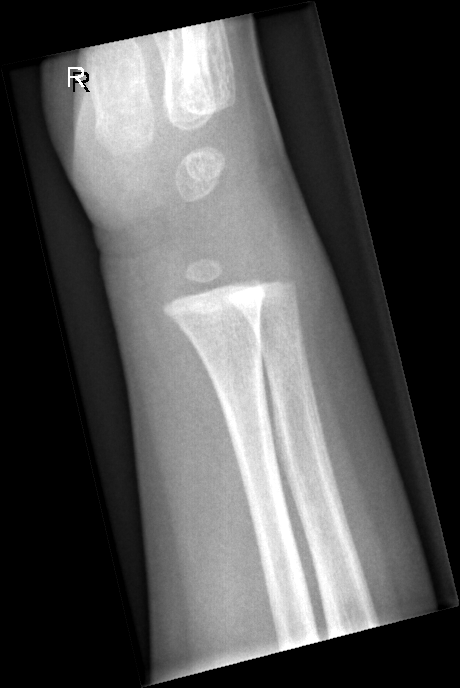

Lateral projection, right wrist pediatric wrist radiograph, 460 x 688 px —
Q: Fracture present?
A: Fracture: none labeled